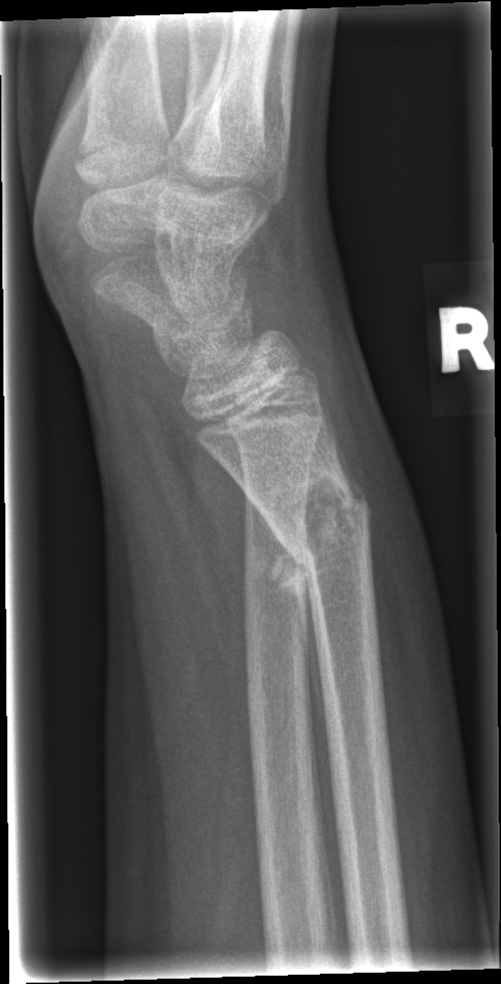 R wrist XR | lat projection | 11.1y F:
{
  "fracture": "1 @ (272, 463, 376, 578)",
  "periostealreaction": "(269, 531, 315, 632) (334, 426, 369, 506)"
}